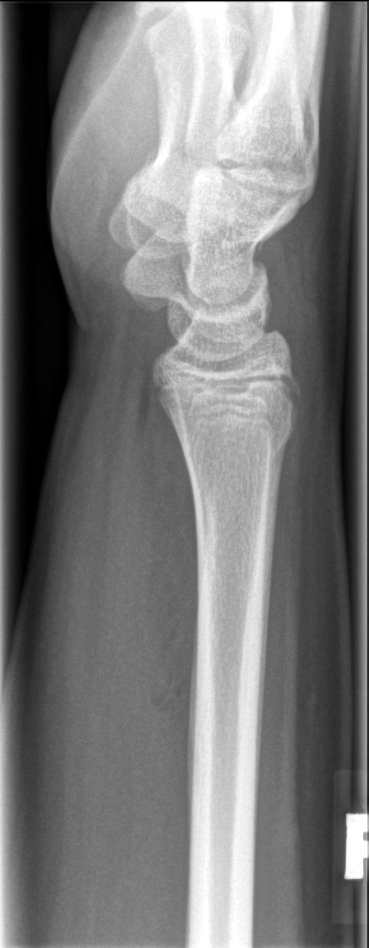

Lat projection, right wrist X-ray, girl, 14.1 yo, initial study, 369x948:
Fx = 1 @ <163,389>-<296,469>
AO/OTA = 23r-M/2.1